Rt plain radiograph of the wrist | posteroanterior projection:

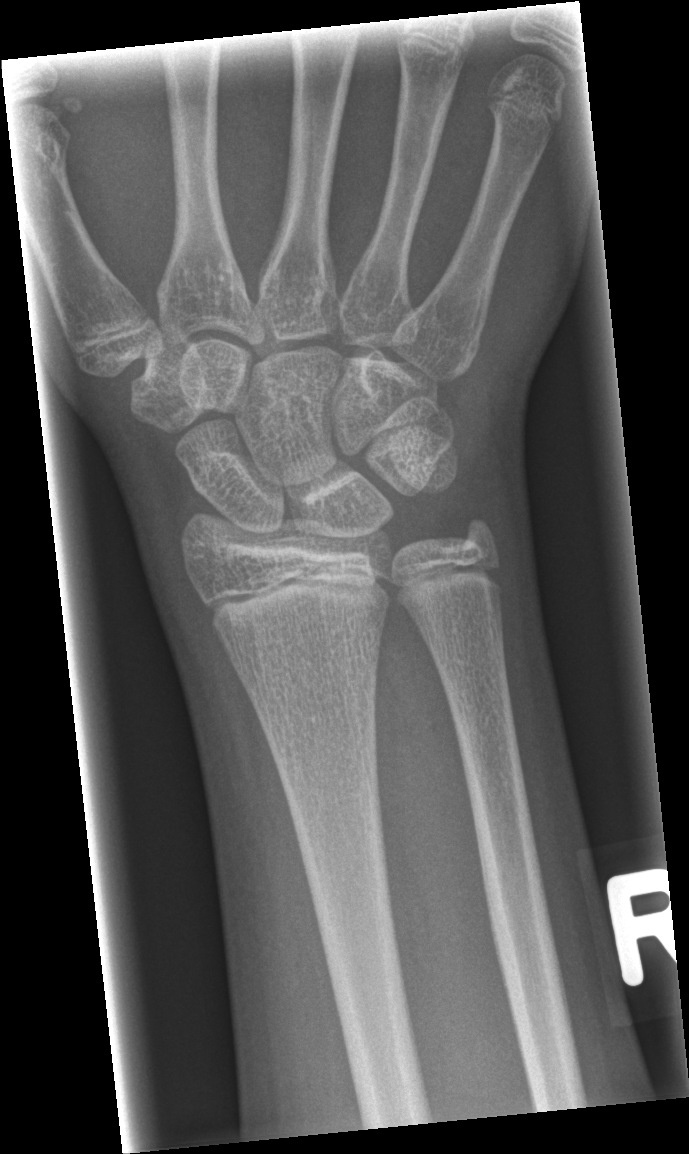

* No fracture bounding box.